Lt wrist plain film | lateral projection | 10-year-old girl | Siemens:

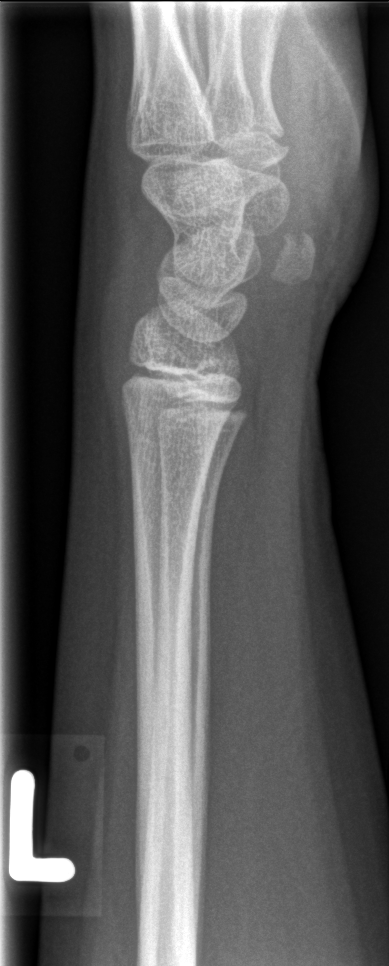

• Fracture: none labeled.